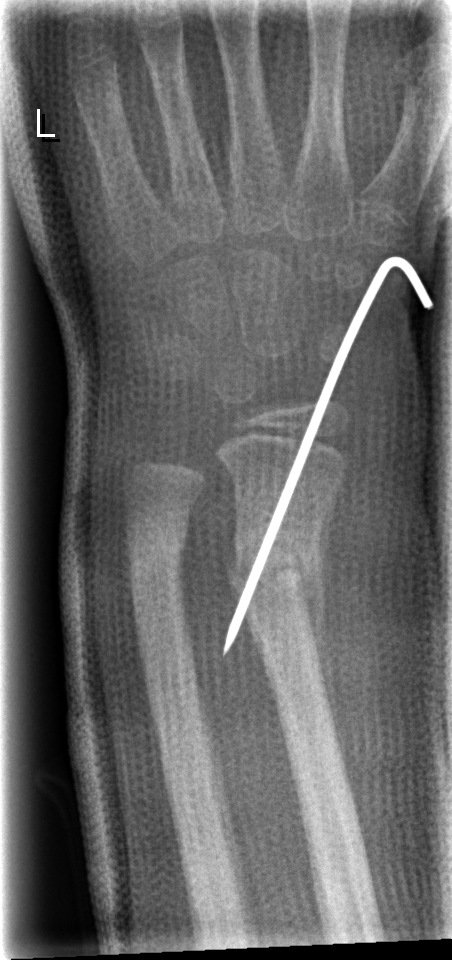
Left wrist XR | PA/AP view | 6-year-old girl | imaged through cast.
(pixel coordinates, top-left origin, xyxy)
Q: Locate any hardware.
A: Metallic hardware — 222,255,434,655
Q: What is the AO/OTA classification?
A: AO/OTA classification: 23r-M/3.1; 23u-M/2.1
Q: Any fracture seen?
A: Two Fx at 223,521,329,644 | 125,511,190,607
Q: Any periosteal thickening?
A: Periosteal thickening: 300,541,337,737